Right wrist X-ray; lat: 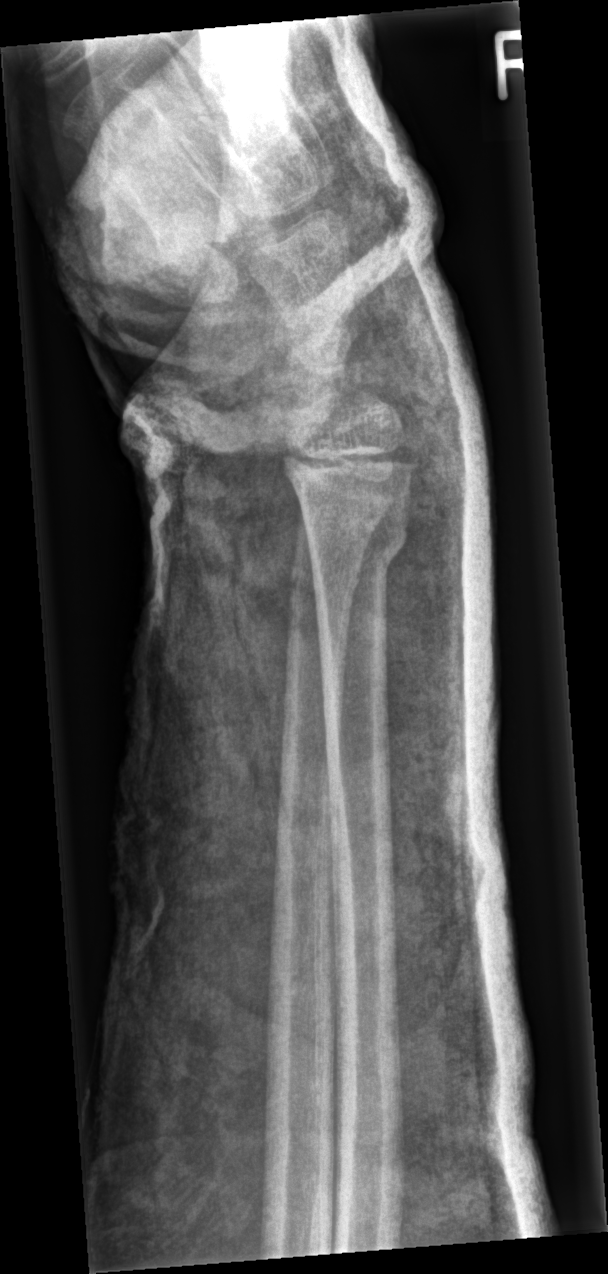 * Fracture identified at 302 511 413 585.
* Fracture classified AO/OTA 23-M/2.1.